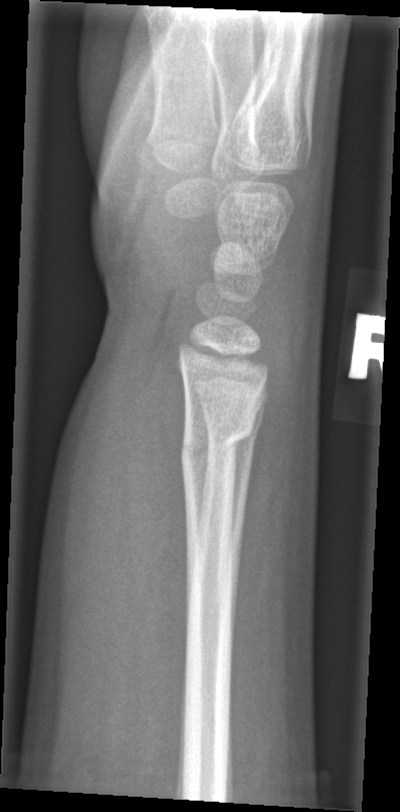
Lat · R plain radiograph of the wrist · pediatric patient (female, age 7.8) —
Findings: (coordinates are [x1, y1, x2, y2] in image pixels) Pronator sign identified at <124,372>-<190,764>. Fracture: <175,410>-<258,474>. Fracture classified AO/OTA 23r-M/3.1.